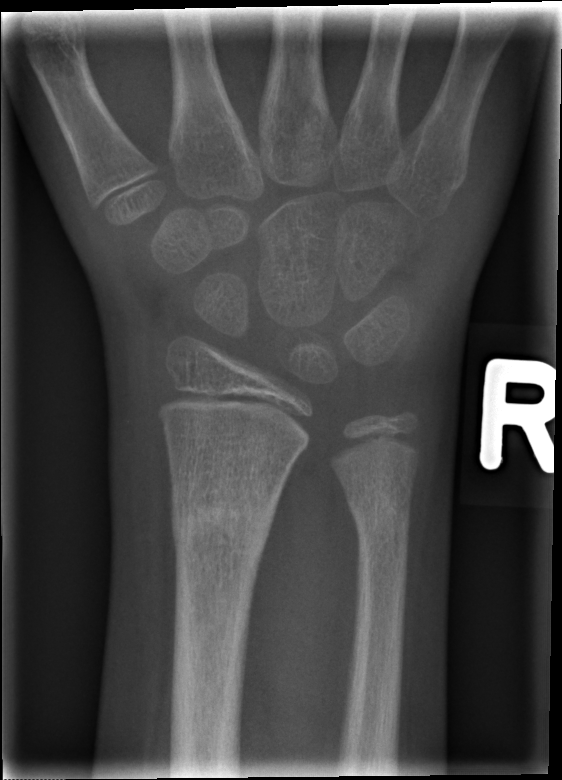
R wrist radiograph, AP projection, age 8.1 y, boy
AO code: 23-M/2.1
Fx: 2 @ 169,473,281,551
  346,478,415,542